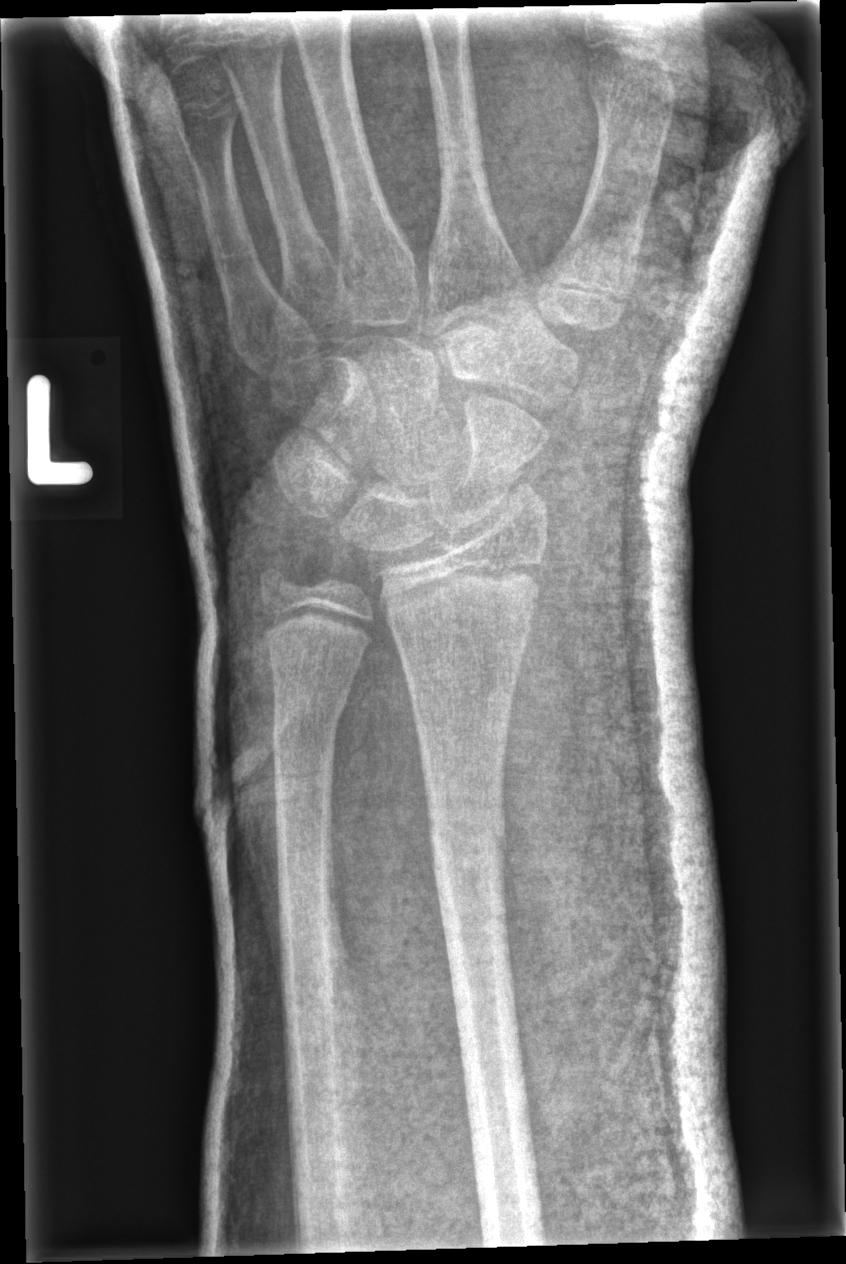
Frontal, left pediatric wrist radiograph, cast in situ, 846 by 1264 pixels —
• Pixel coordinates, top-left origin, xyxy.
• Two bone fractures at [427, 803, 509, 864]; [271, 687, 353, 738].
• Fracture classified AO/OTA 22r-D/2.1; 23u-M/2.1.